L wrist XR, lat projection, 11.5y M, follow-up study, 526 x 944 px.
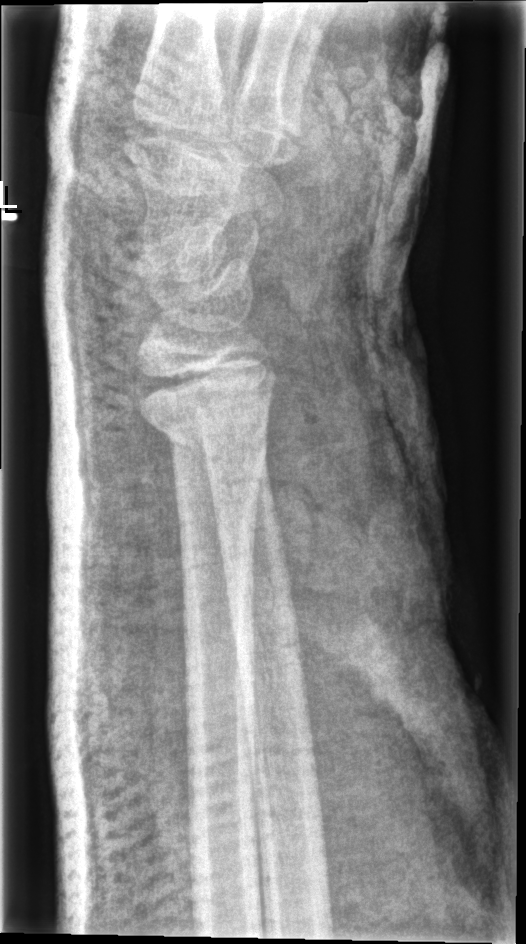

Q: AO code?
A: AO code 23r-M/3.1
Q: Locate any fractures.
A: Fx: bbox(139, 381, 274, 455)